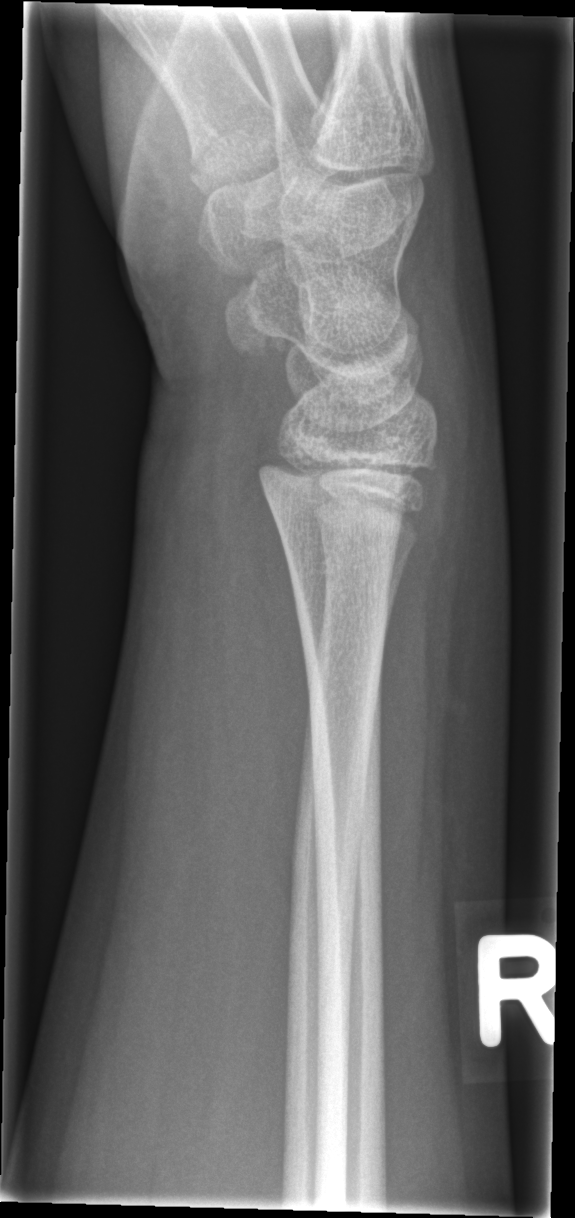

Right plain radiograph of the wrist, lat, 13.6y M, detector: Siemens:
FINDINGS: Fx — 247,444,439,525.